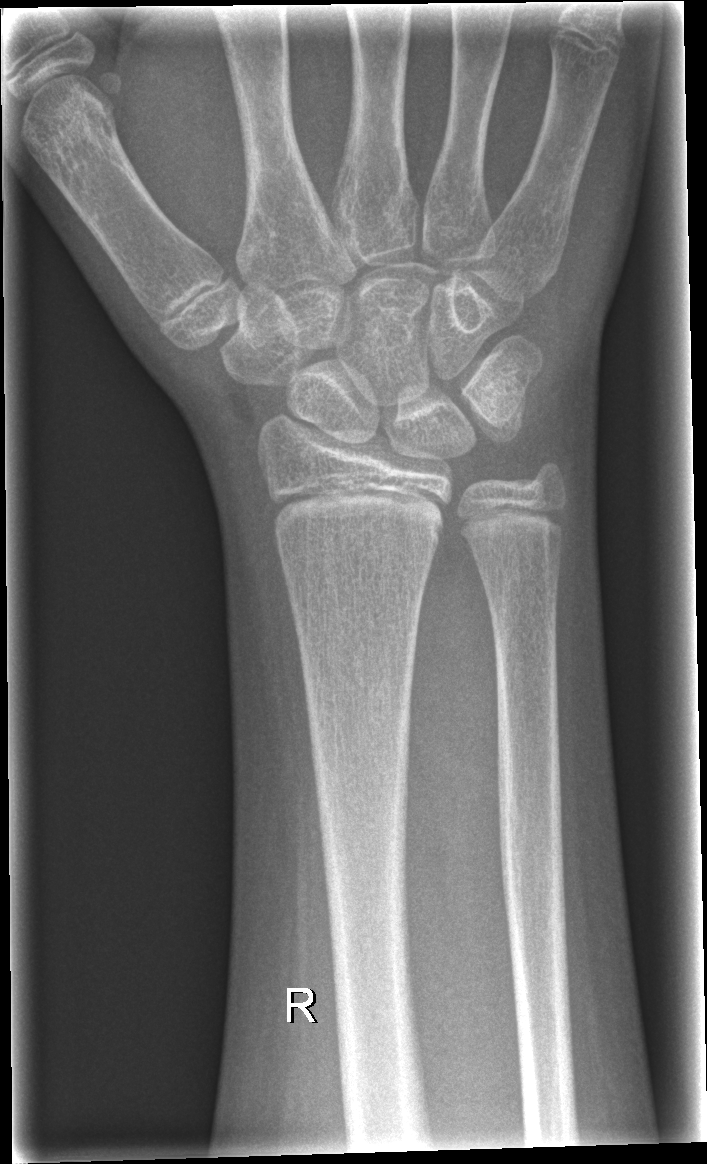

Right wrist pediatric wrist radiograph, frontal, female, 10 yo, image 101.8 mm wide.
Findings: Fracture present but not clearly seen in this view.